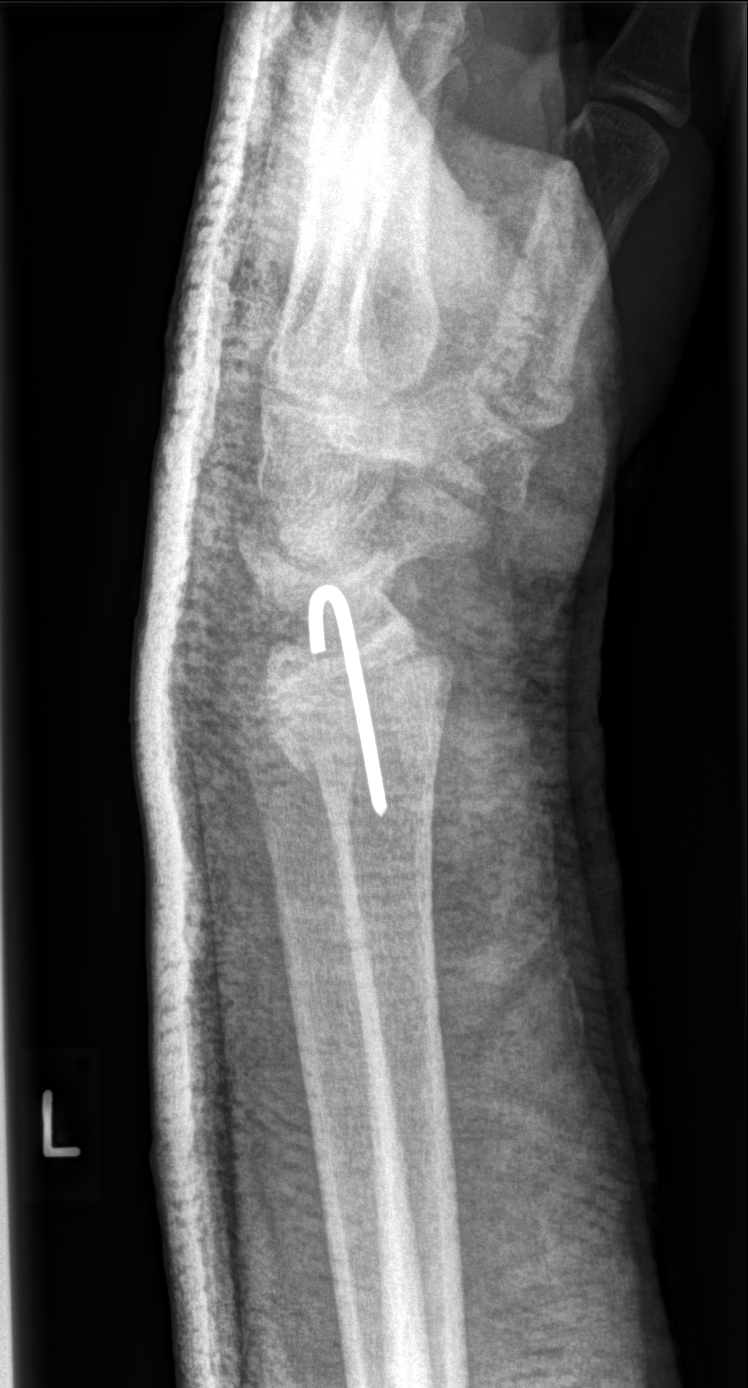 Lt plain radiograph of the wrist | lateral view | pediatric patient (boy, age 13.9) | cast present | Siemens:
FINDINGS — Bone fracture: (left=254, top=737, right=460, bottom=826). AO/OTA classification: 23r-E/2.1. Metallic hardware: (left=304, top=583, right=388, bottom=804).